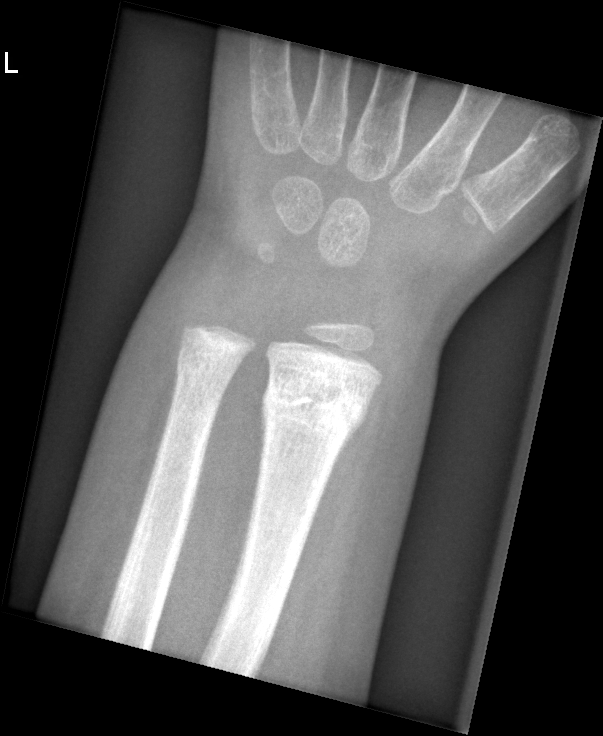

L wrist radiograph; frontal; pediatric patient (female, age 2.5); image width 86.8 mm:
Fx: (256, 374, 372, 449) (172, 348, 236, 388)
Periosteal new bone: 2 @ (331, 386, 379, 472); (251, 371, 271, 508)